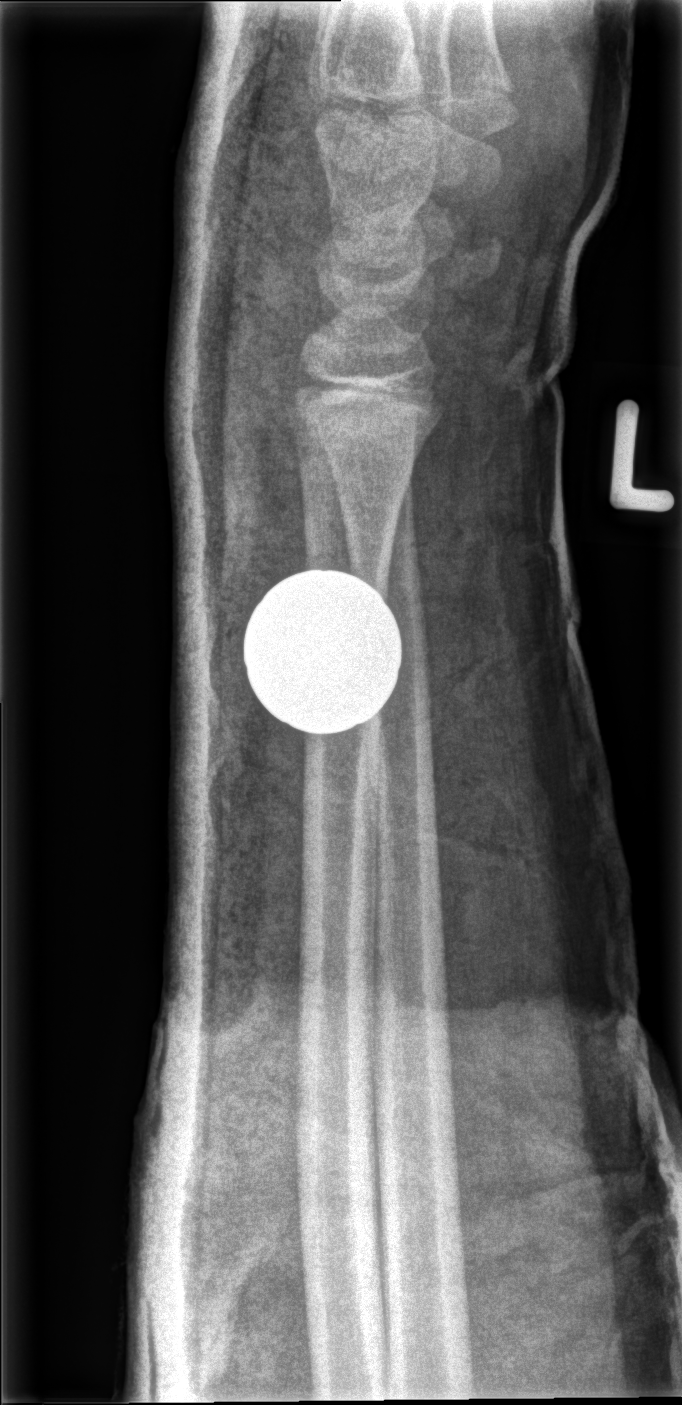
Lateral · left wrist X-ray.
AO classification = 23r-E/1
Fracture = present but not clearly seen in this view
Metal = bbox(241, 565, 409, 736)